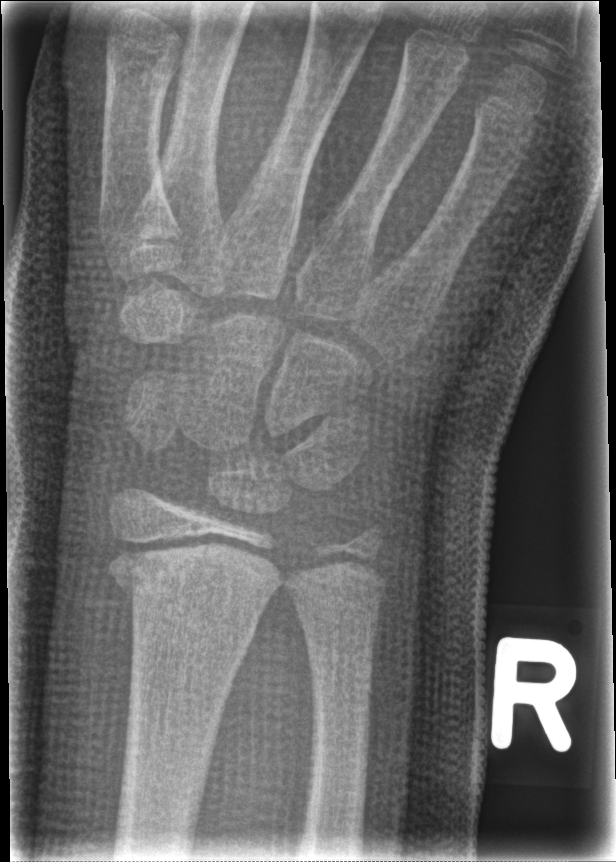
Posteroanterior view · right wrist radiograph · image size 616x862:
AO code = 23r-E/2.1
Bone fracture = [106, 535, 271, 661]